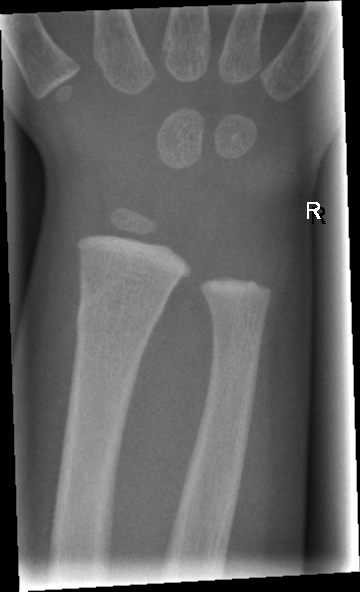
PA/AP projection | Rt pediatric wrist radiograph —
fracture: bbox(74, 285, 167, 342)
AO/OTA: 23r-M/2.1